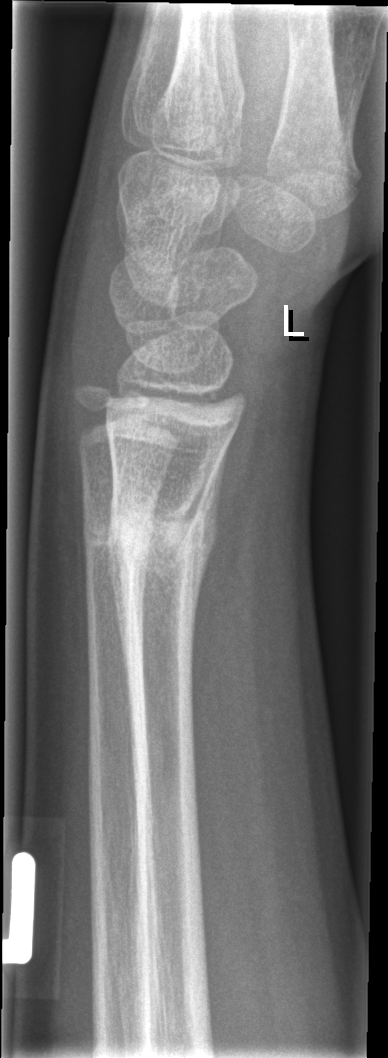 Lt wrist XR; lateral view; boy, 10.1 yo:
Findings: Periosteal reaction — 184,433,231,660 | 106,480,131,711. Fracture: 103,482,222,590 | 77,503,159,573.